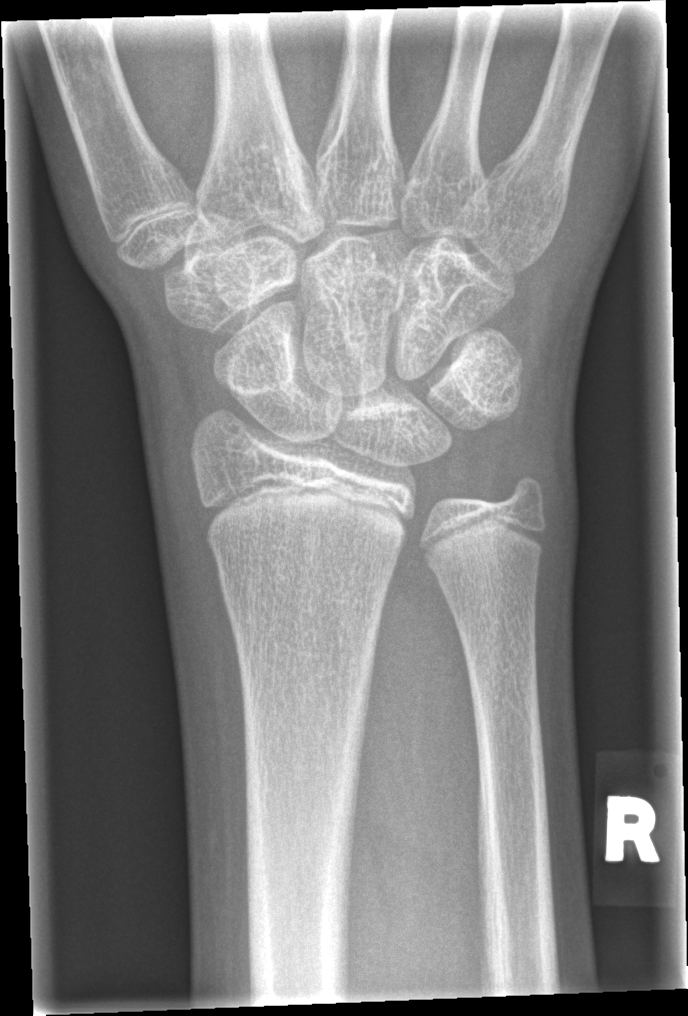

Right wrist plain radiograph of the wrist | posteroanterior view | 13.8-year-old boy.
Q: Locate any fractures.
A: One Fx at 220,569,387,632